Lateral projection · L wrist plain film.
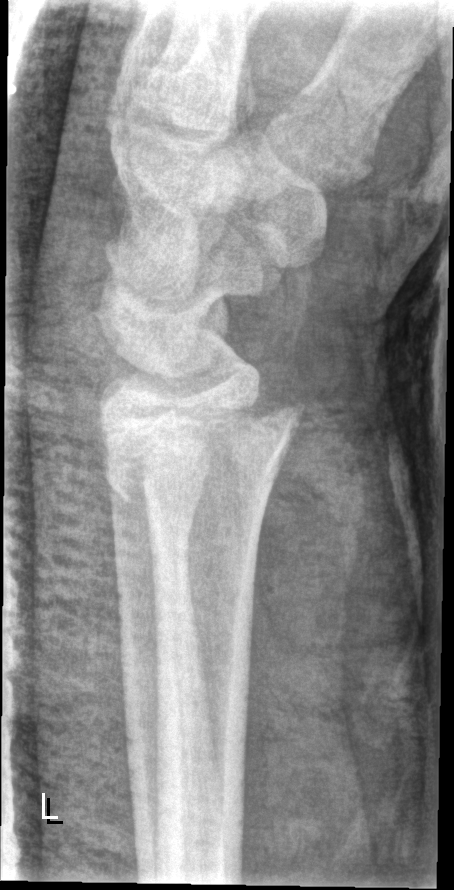

Findings: (bounding boxes in image-pixel xyxy) Fracture — bbox(94, 386, 306, 512). AO/OTA classification: 23r-E/2.1.